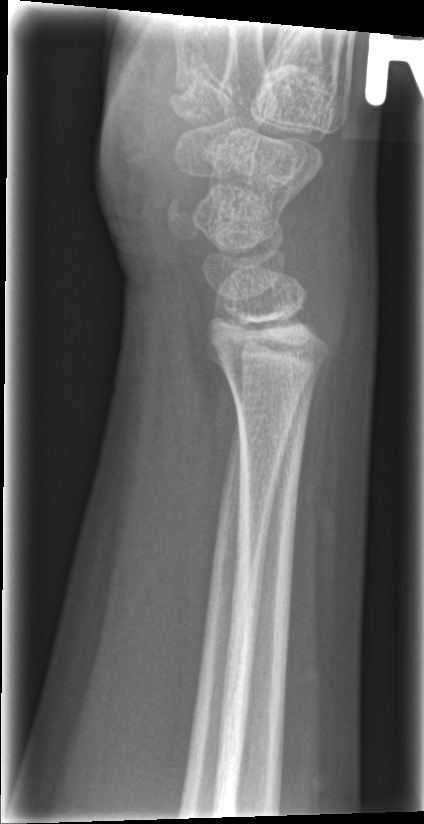
Rt wrist plain film | lat | 6.8y F:
No fracture bounding box.